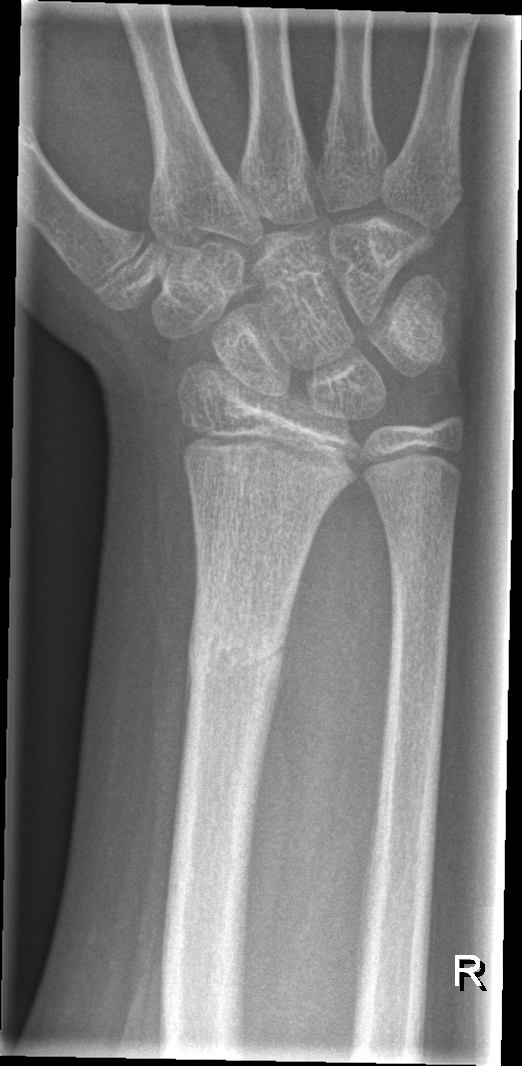
Right wrist radiograph · PA/AP · age 10.4 y, female · 522x1066 —
Fracture: [182, 609, 290, 690]. AO/OTA classification: 22r-D/2.1.